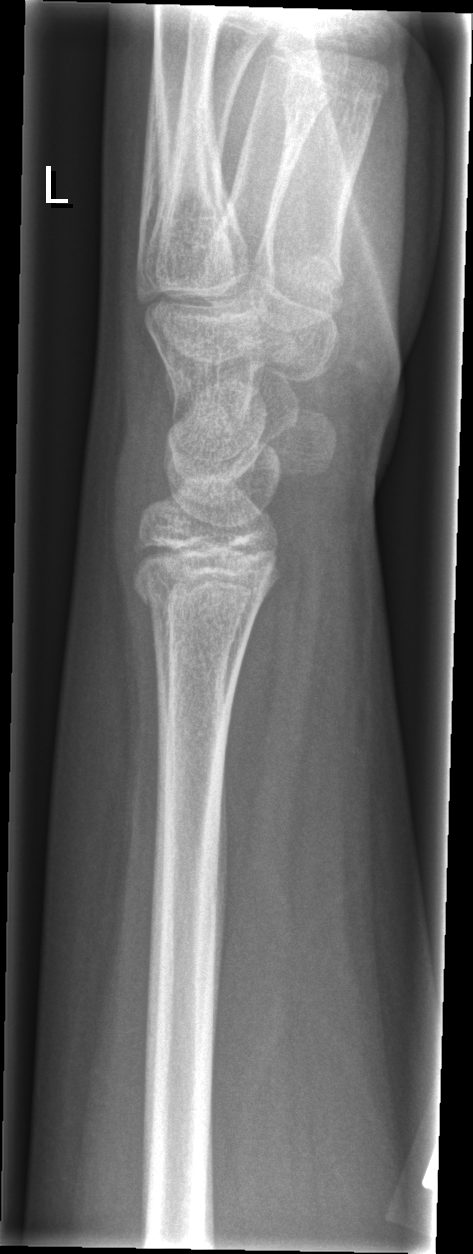 Lateral projection · left wrist radiograph · pediatric patient (boy, age 12.8) · 68.1 mm image width —
One fracture at 127 559 266 632.